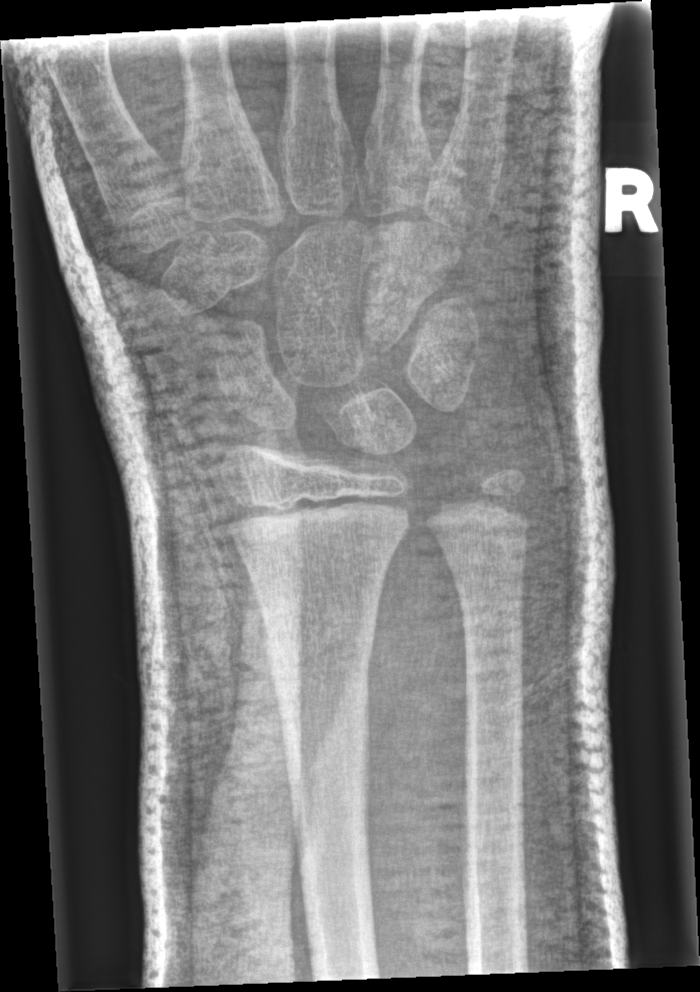
Right wrist plain film, PA/AP, male, 9.8 yo, cast in situ, Siemens, 100.8 mm image width, 700x992 —
{"_coords": "boxes as x1,y1,x2,y2 (top-left / bottom-right, pixel units)", "fracture": "1 @ 259,611,383,699"}